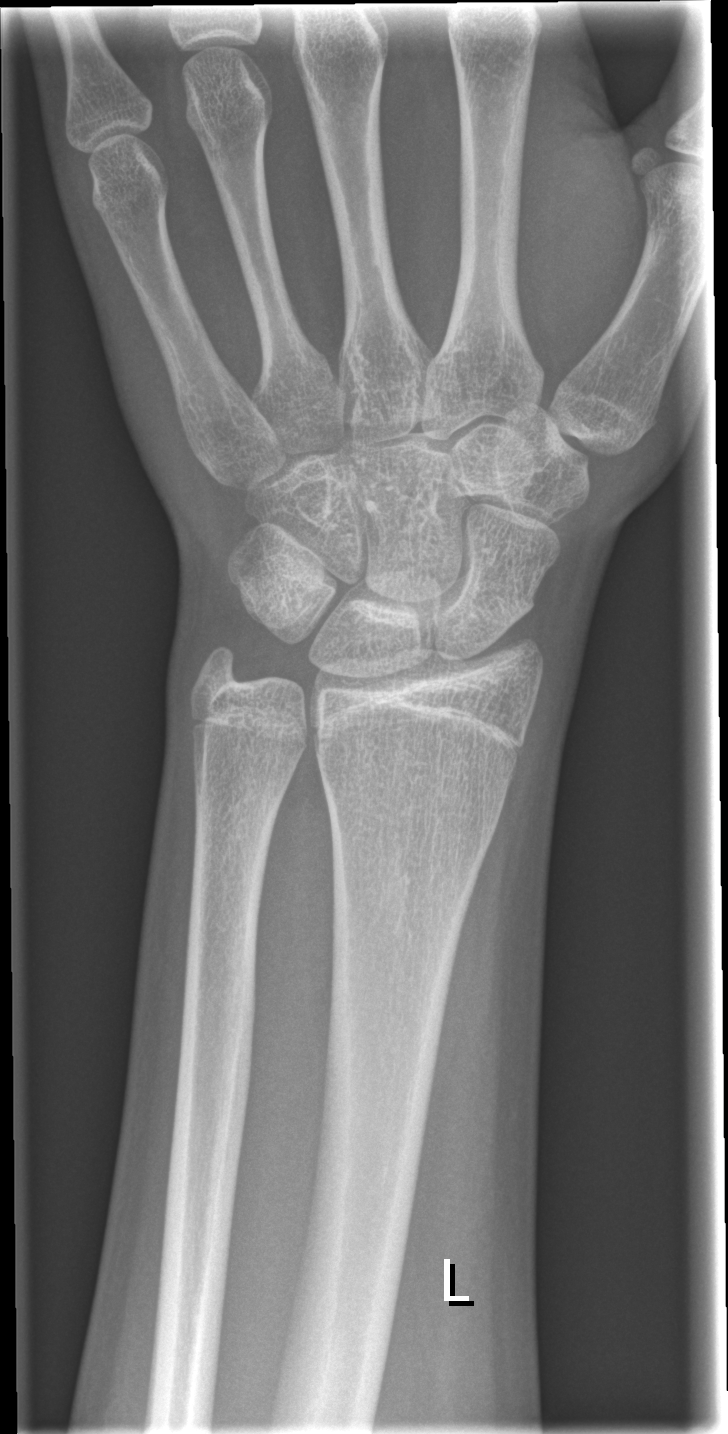 Lt wrist plain film · PA/AP projection · female, 17.4 yo —
No fracture bounding box.